R wrist X-ray | frontal projection | male, 12.6 yo | follow-up study | in cast

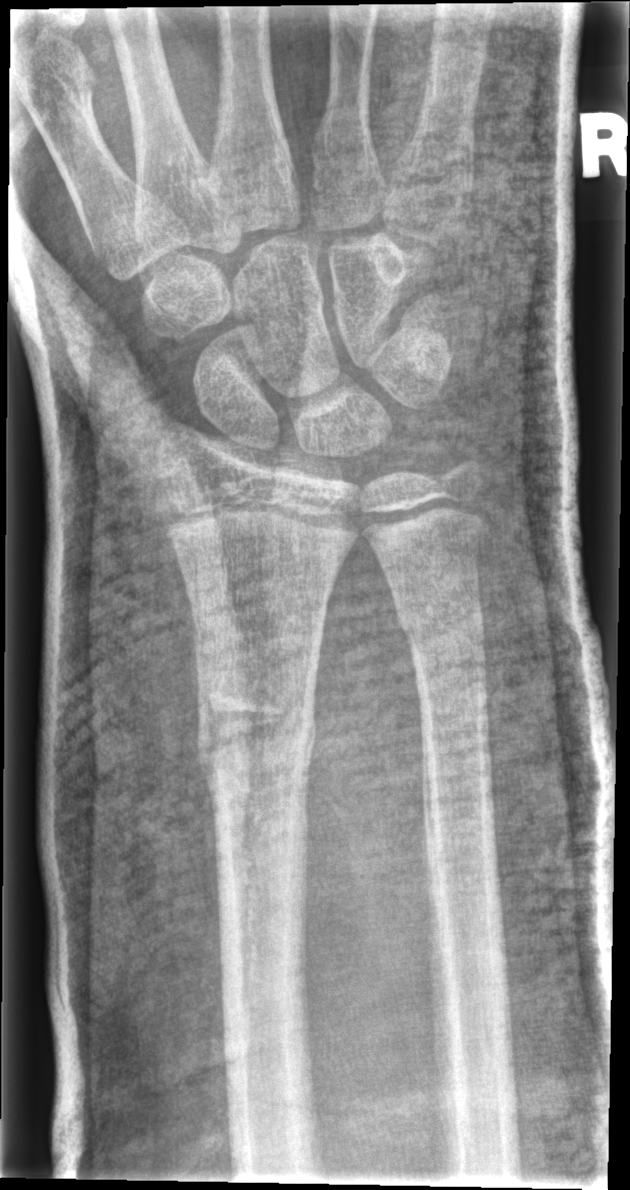 AO/OTA: 23-M/2.1
Bone fracture: 2 @ 192 675 321 794
  397 596 489 654